Lateral projection · left wrist plain film.

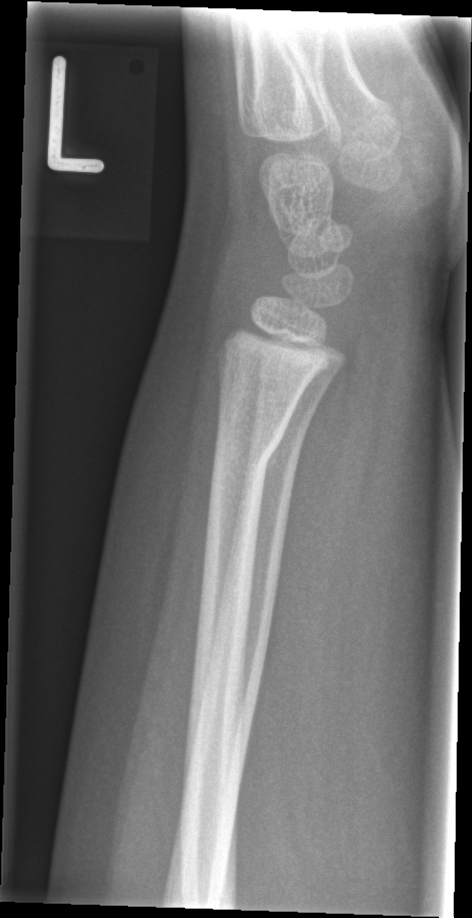 FINDINGS: Bone fracture: bbox(205, 419, 289, 494).